Lt wrist radiograph, AP, 74.3 mm image width
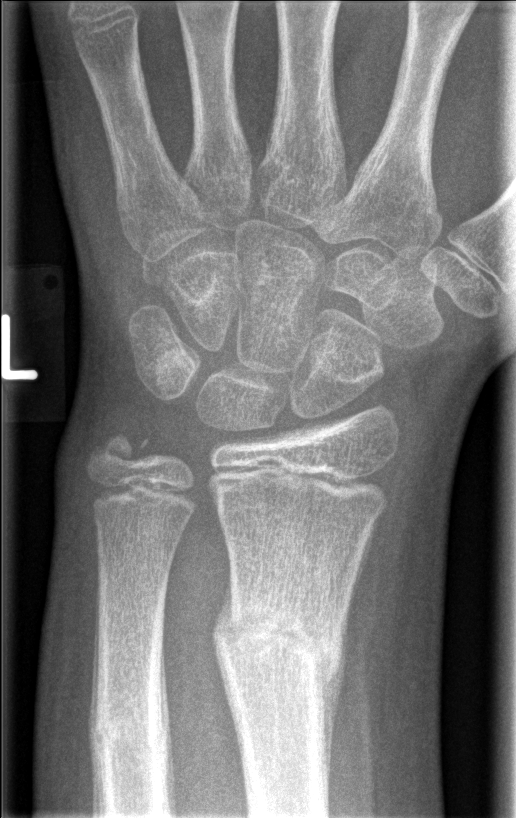 (coordinates are [x1, y1, x2, y2] in image pixels)
Osteopenia: present
Fracture: [x1=212, y1=596, x2=346, y2=700]; [x1=89, y1=684, x2=168, y2=770]; [x1=85, y1=422, x2=155, y2=475]
Periosteal reaction: [x1=316, y1=597, x2=351, y2=812], [x1=211, y1=564, x2=243, y2=763], [x1=87, y1=557, x2=106, y2=816], [x1=159, y1=630, x2=176, y2=815]